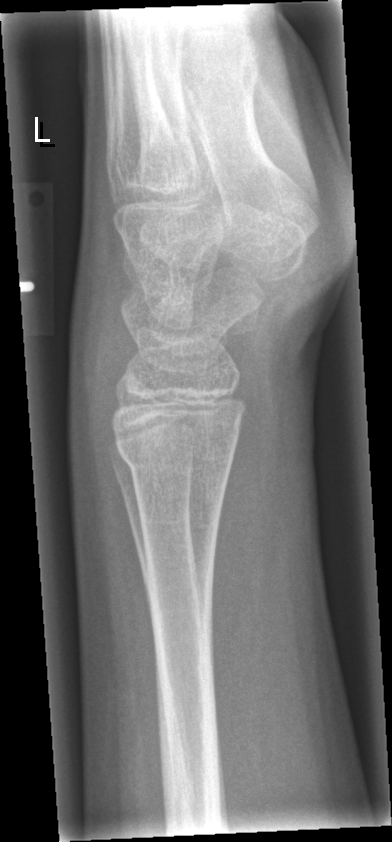
Lat view · Lt wrist X-ray · pediatric patient (female, age 10.4) · 392x842:
(boxes as x1,y1,x2,y2 (top-left / bottom-right, pixel units))
AO/OTA = 23r-M/2.1
osteopenia = present
pronator quadratus fat-pad sign = 1 @ bbox(212, 435, 266, 674)
fracture = 1 @ bbox(113, 426, 243, 483)